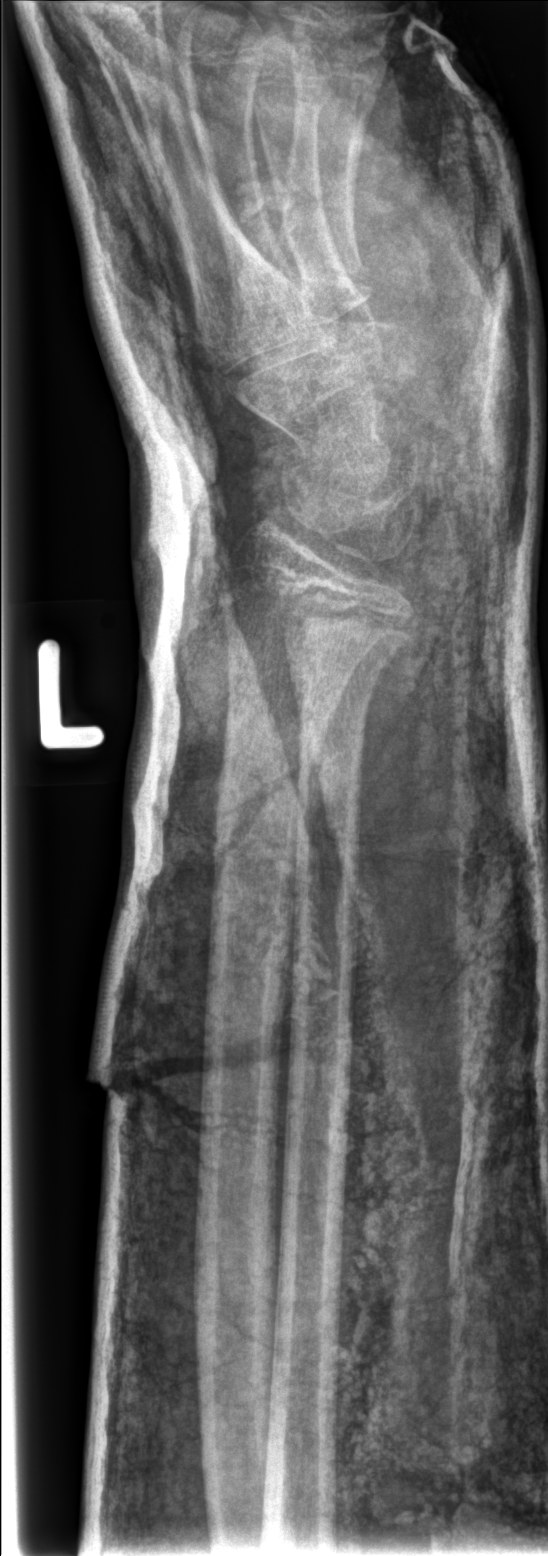

Lat view · Lt wrist X-ray · imaged through cast · image width 78.9 mm:
Bone fracture: (210, 746, 323, 894). Fracture classified AO/OTA 23r-M/3.1.